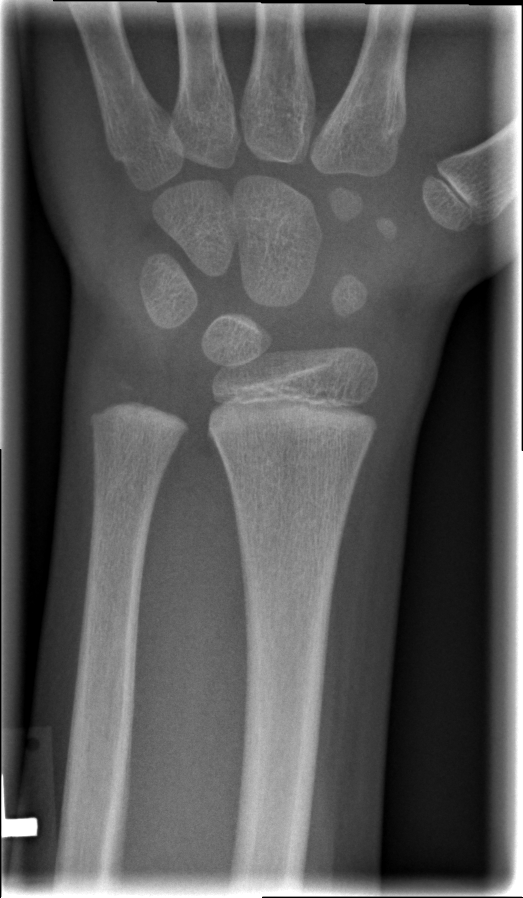
Left wrist radiograph · AP view · presentation radiograph · 523 x 898 px:
Fx: none labeled